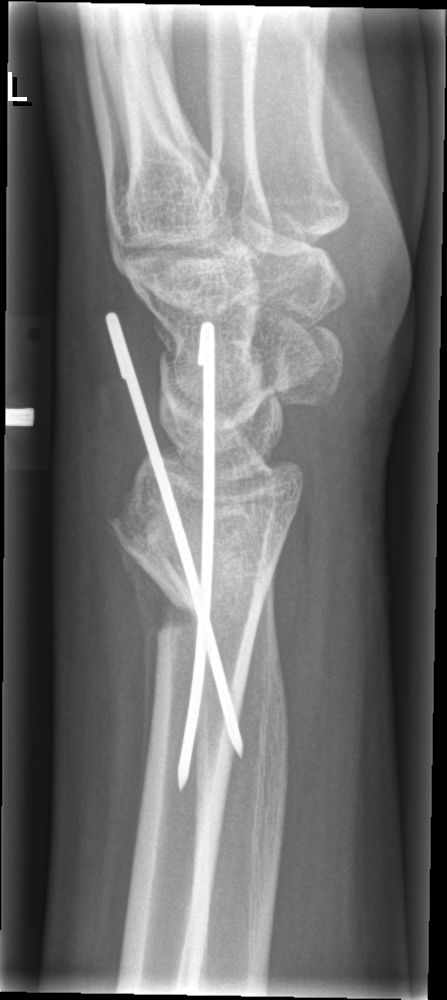

Lt wrist XR | lateral | subsequent exam | detector: Siemens —
AO/OTA classification: 23r-M/3.1; 23u-E/7.
Metal — 102 308 247 800.
Periosteal reaction identified at 110 526 191 828.
Fracture: 107 510 256 644.